Lt plain radiograph of the wrist; lateral; 10.5y M; Siemens.
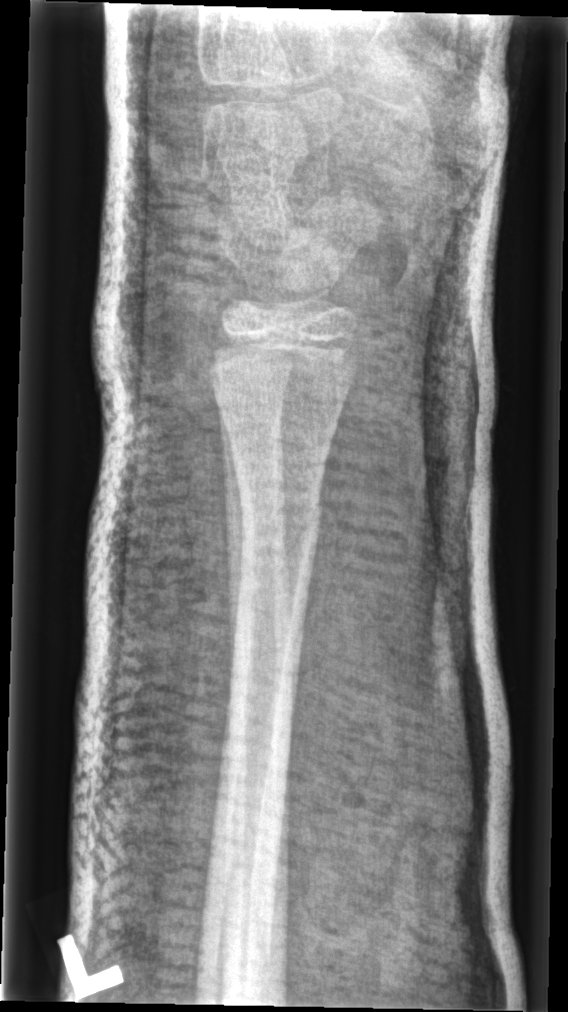

Q: AO code?
A: Fracture classified AO/OTA 23r-M/3.1
Q: Is there a fracture?
A: Fx: (left=236, top=490, right=328, bottom=595)